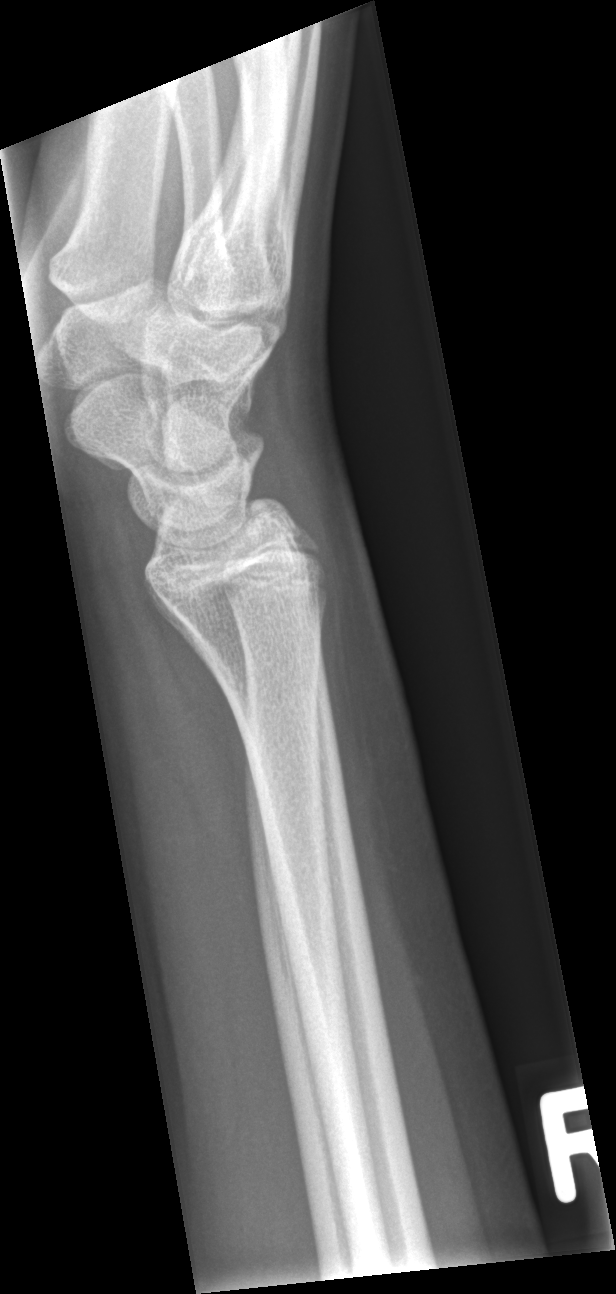 Rt wrist XR; lateral view; pediatric patient (female, age 14); Siemens.
Fracture: none labeled.